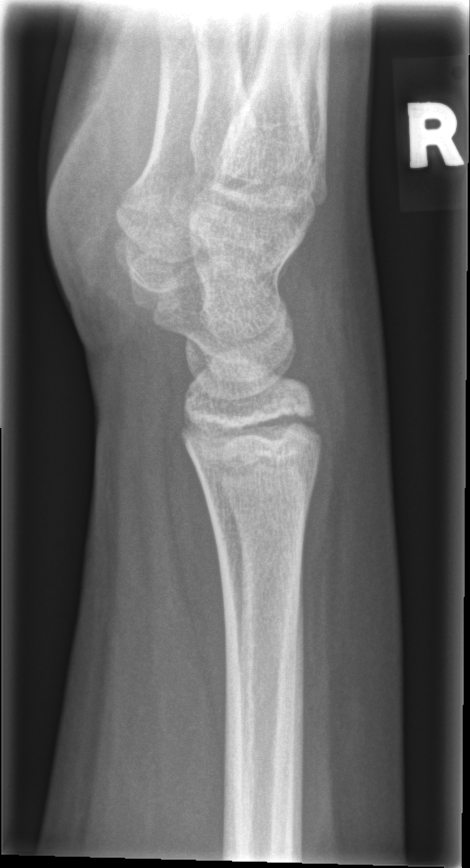

Lateral projection; R plain radiograph of the wrist; boy, 11.9 yo; presentation radiograph:
Bone fracture: none labeled